Left wrist plain film · lateral 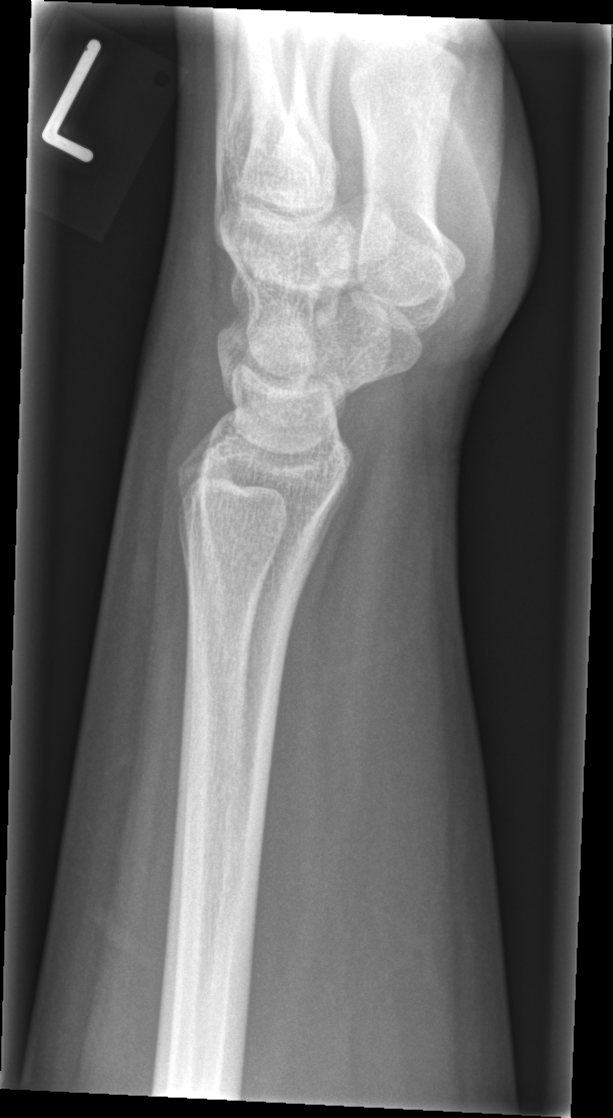 Fx = none labeled